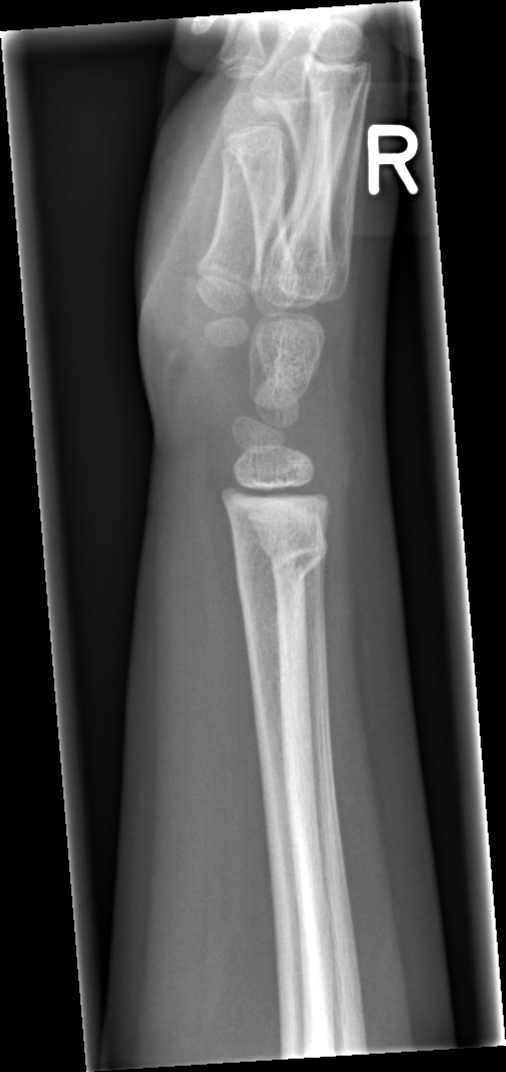

Rt plain radiograph of the wrist, lateral projection, Siemens.
bone fracture: 1 @ (231, 529, 330, 590)
AO code: 23-M/2.1